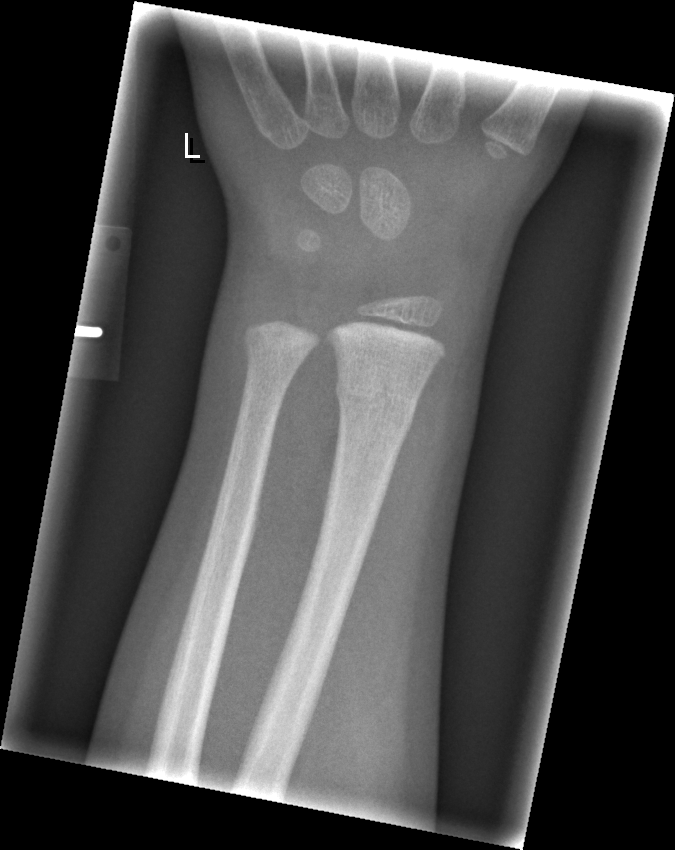

PA; left wrist X-ray; 3.4-year-old male; initial study
FINDINGS: (bounding boxes in image-pixel xyxy) Fractures — bbox(332, 365, 422, 434), bbox(241, 331, 311, 379). AO code 23-M/2.1.